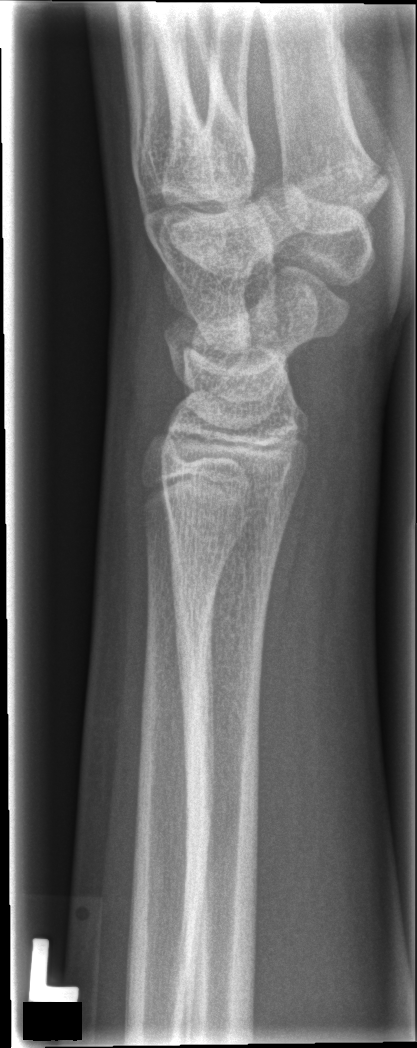
Left plain radiograph of the wrist, lateral projection, initial study, 417 by 1048 pixels
FINDINGS: No fracture annotation.